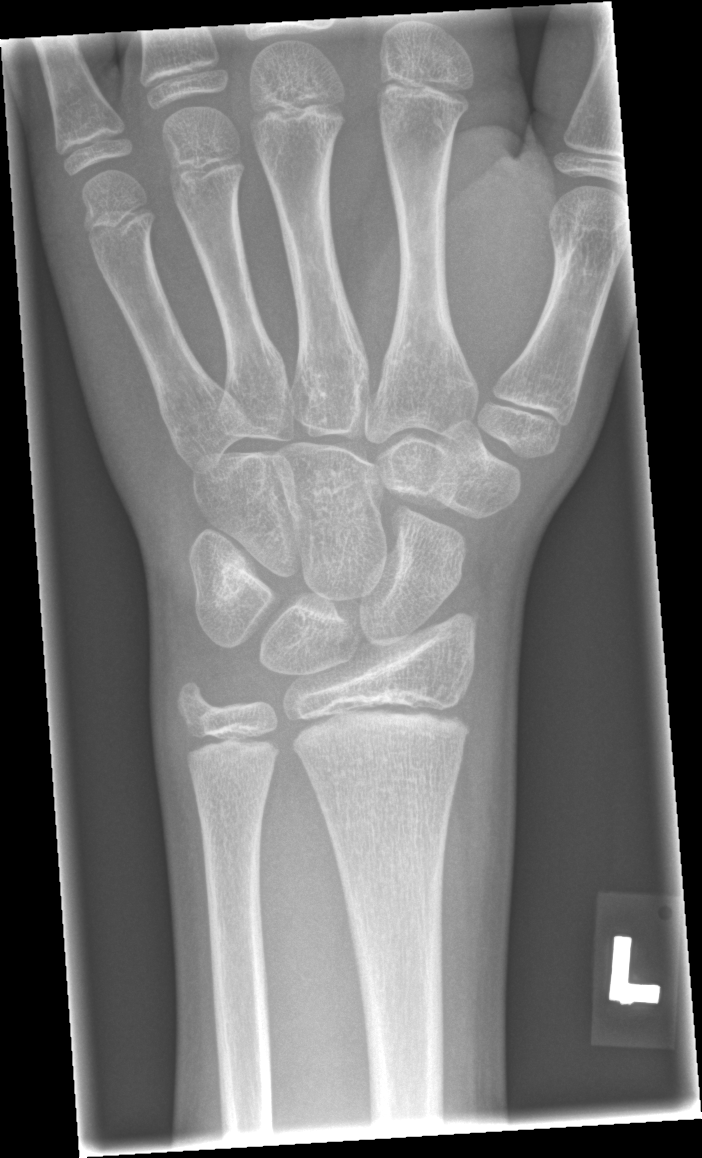

Frontal view; left wrist radiograph; 11.6y M; findings marked uncertain by the reading radiologist.
AO code = 23r-E/1
Bone fracture = present but not clearly seen in this view